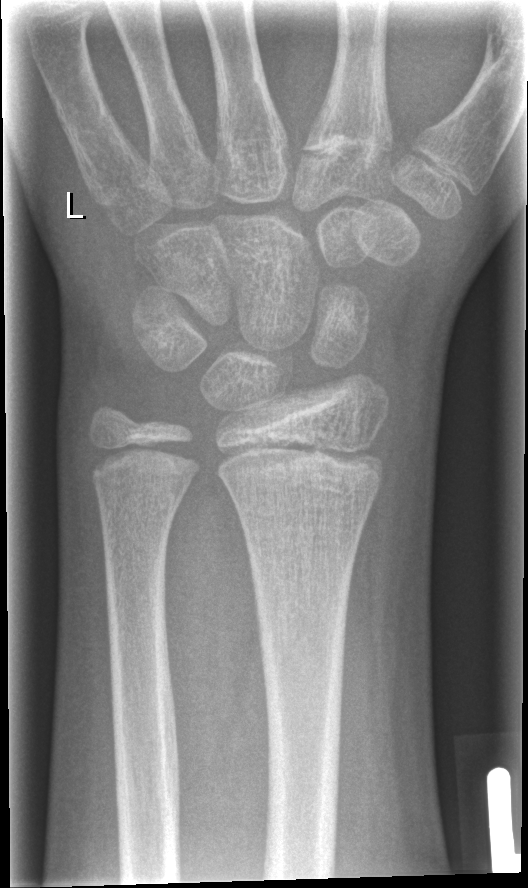
Lt wrist X-ray, posteroanterior, 11.9-year-old male, initial study, 528 x 888 px —
Fracture: present but not clearly seen in this view
AO code: 23r-E/2.1